Posteroanterior projection | left wrist X-ray. 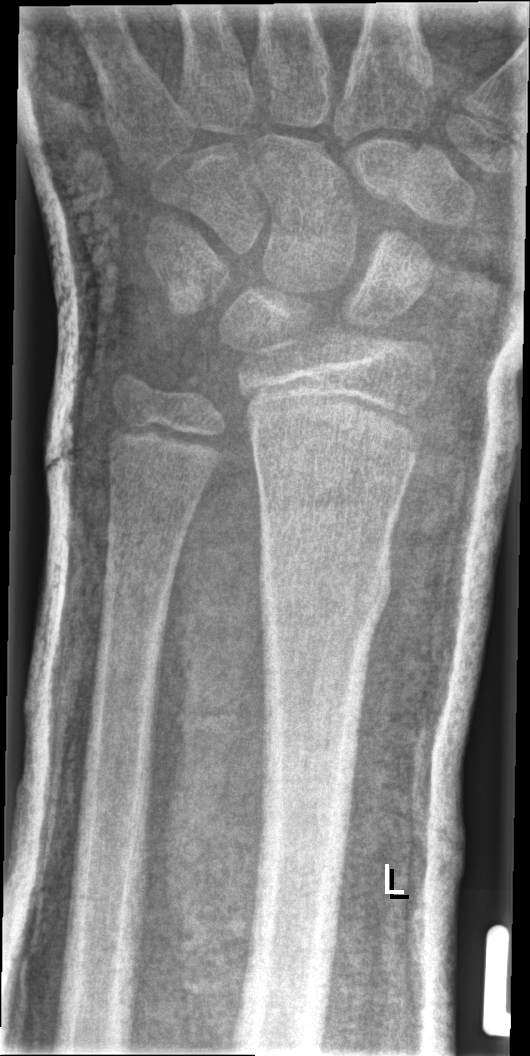

Findings: One Fx at [253, 519, 395, 647].